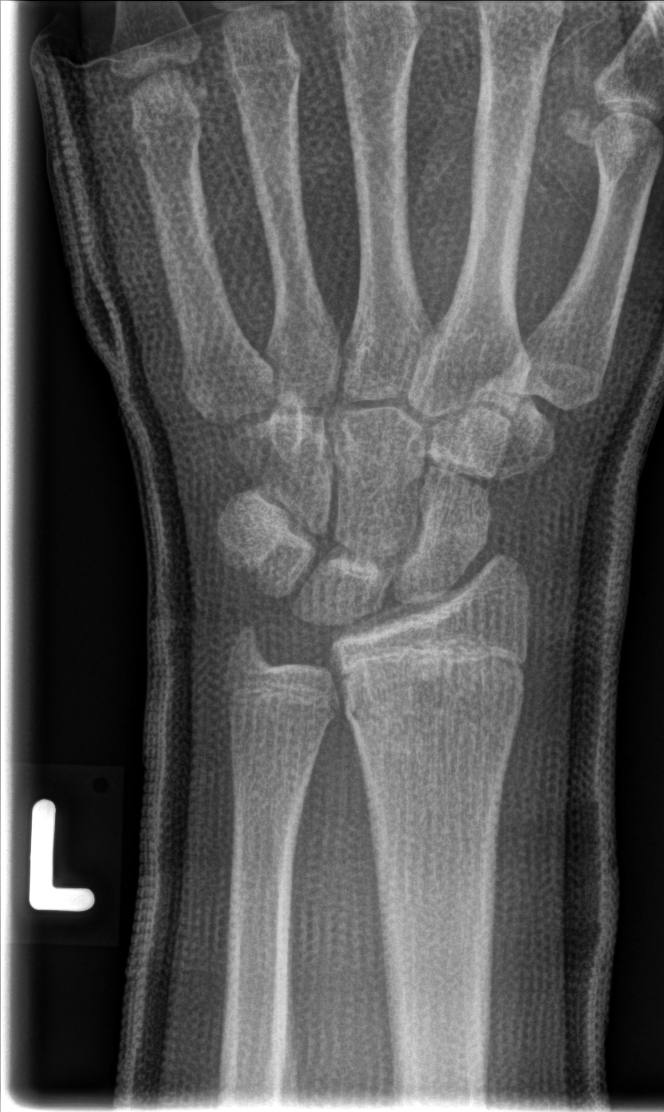
Left wrist XR | PA/AP view | 95.6 mm image width.
Fracture = <341,669>-<528,757>
AO/OTA = 23r-M/3.1